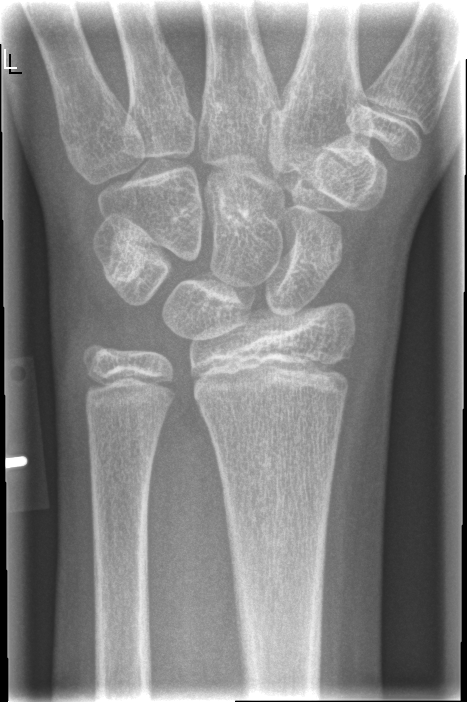 Lt wrist plain film, frontal projection, pediatric patient (girl, age 11.7), presentation radiograph
Findings: Fracture: none labeled.